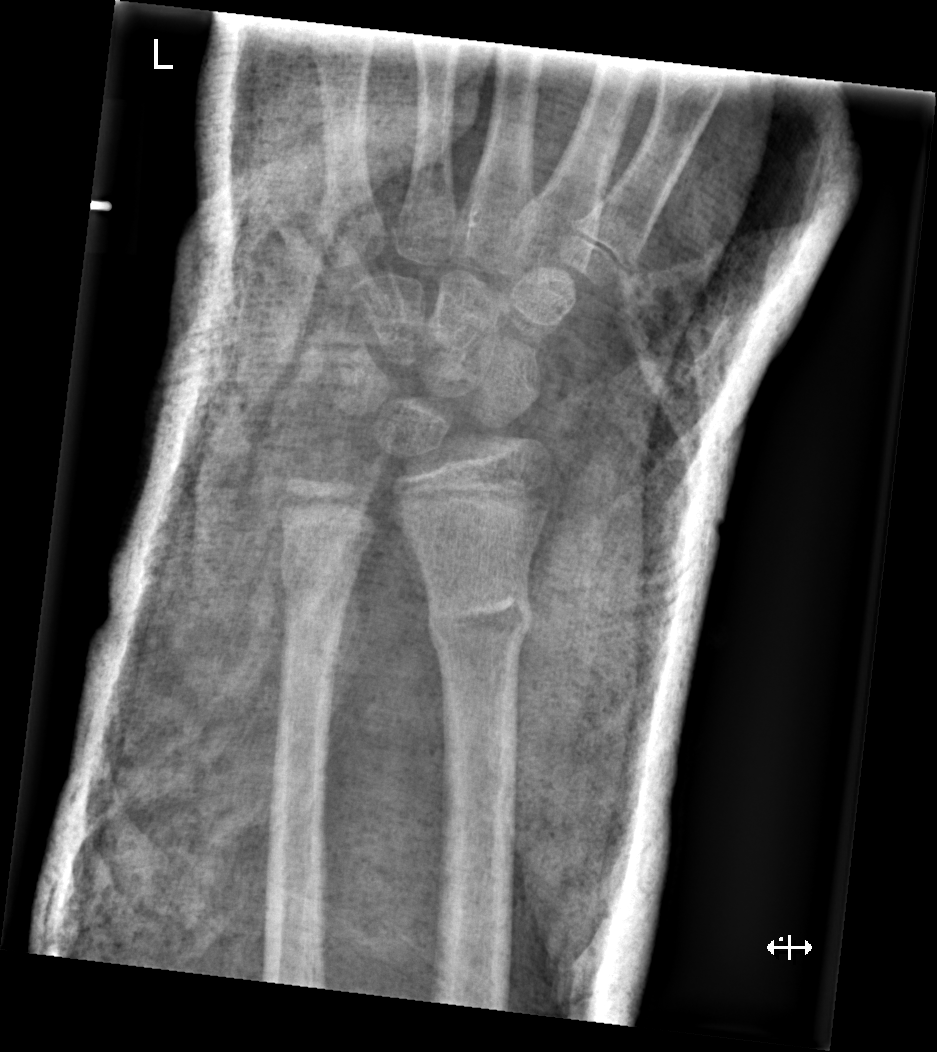 L plain radiograph of the wrist | posteroanterior | in cast | acquired on Siemens.
Fx — 422 583 536 659; 278 542 363 610.